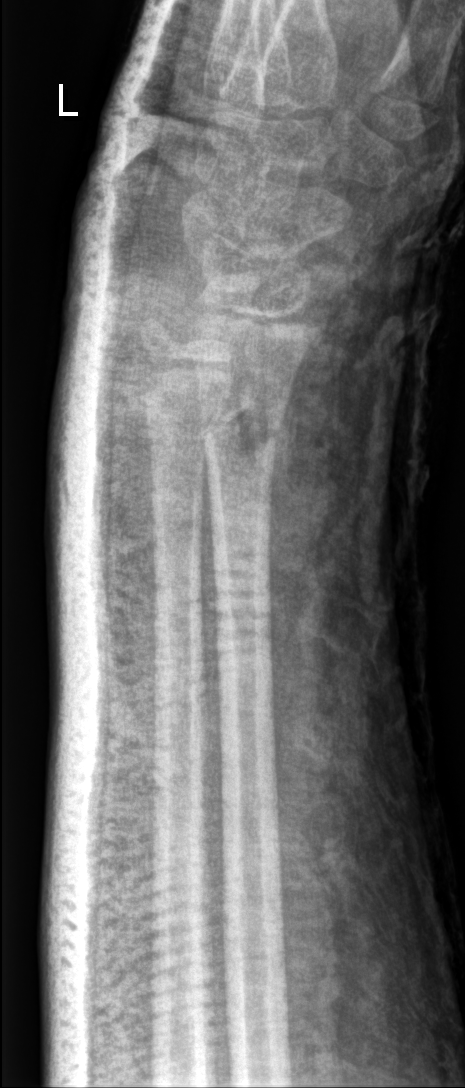
Lat | Lt plain radiograph of the wrist | 9.9y F | in cast | image 67.0 mm wide.
FINDINGS — Fracture classified AO/OTA 23r-M/3.1; 23u-M/2.1. Fx — (193, 391, 294, 459).